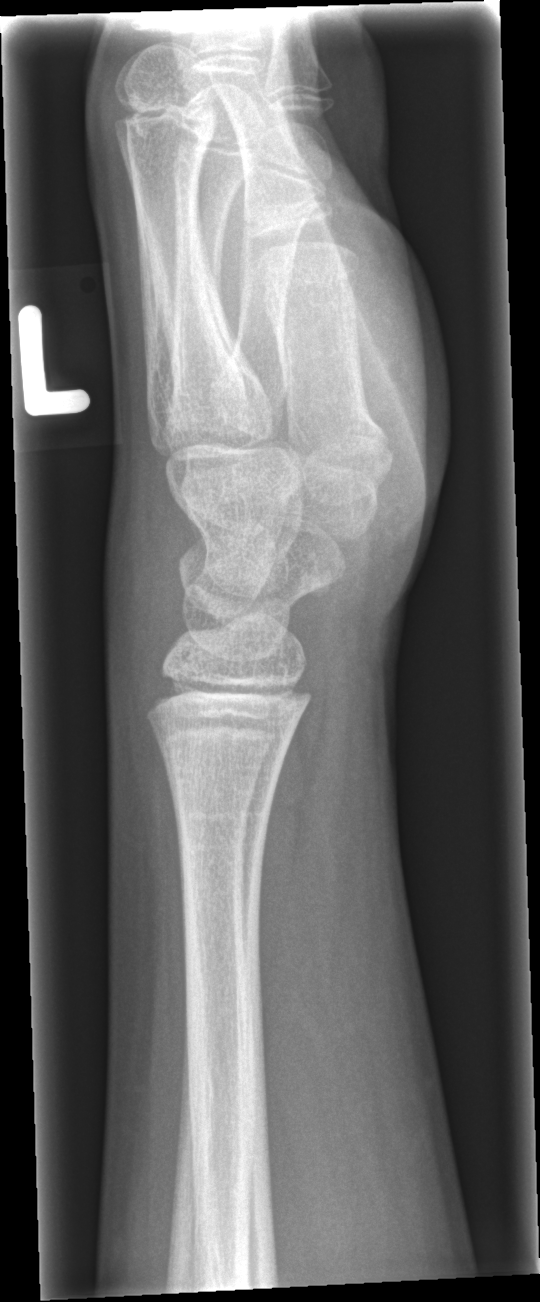

Lt wrist XR; lat projection.
Fx: none.